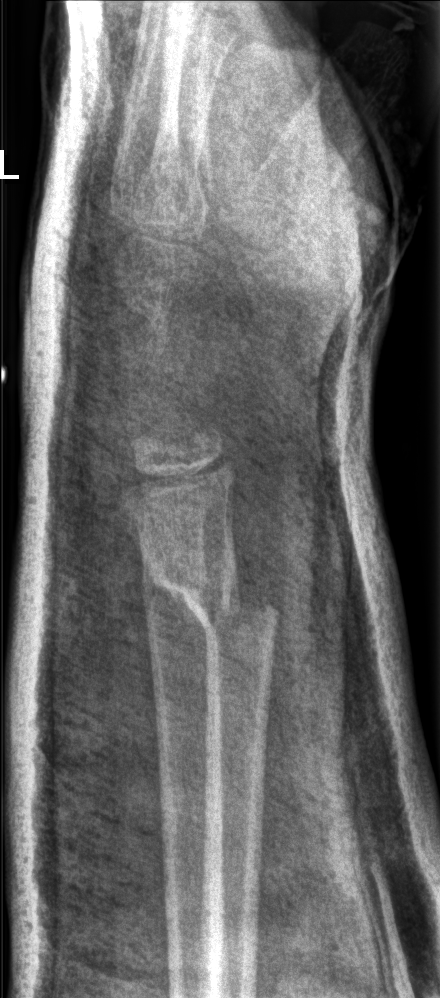

Lateral projection | L wrist X-ray
fracture: 1 @ 144 555 283 643
AO classification: 23r-M/3.1; 23u-M/2.1